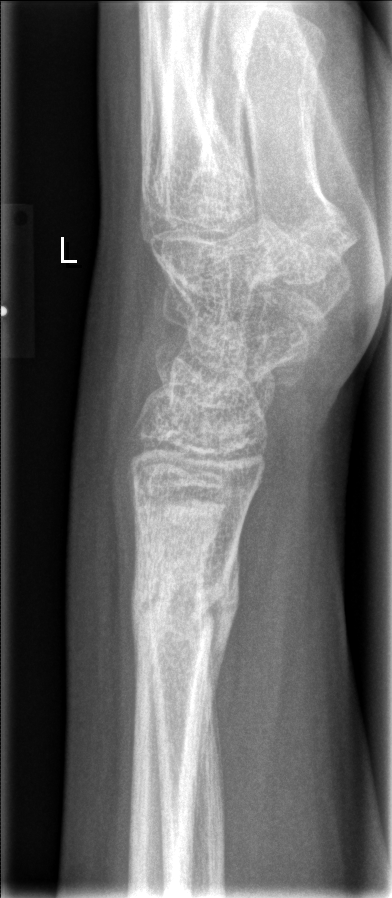 Lat · Lt wrist plain film · 10.4-year-old girl —
(bounding boxes in image-pixel xyxy)
Fracture = 1 @ 126 551 243 659
Osteopenia = present
Periosteal thickening = 190 526 244 824